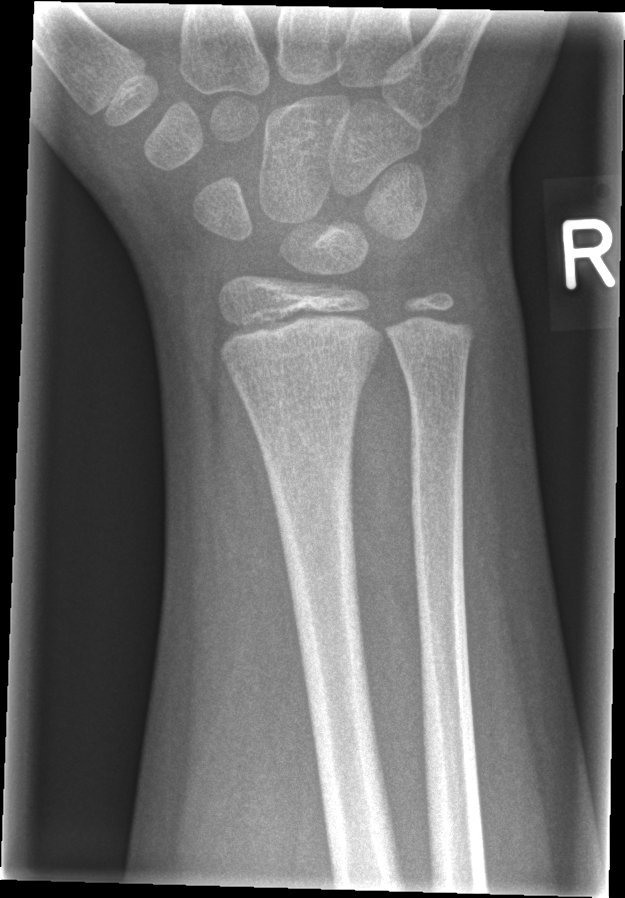

Rt wrist X-ray; PA/AP; 8.8y M
bone fracture = present but not clearly seen in this view